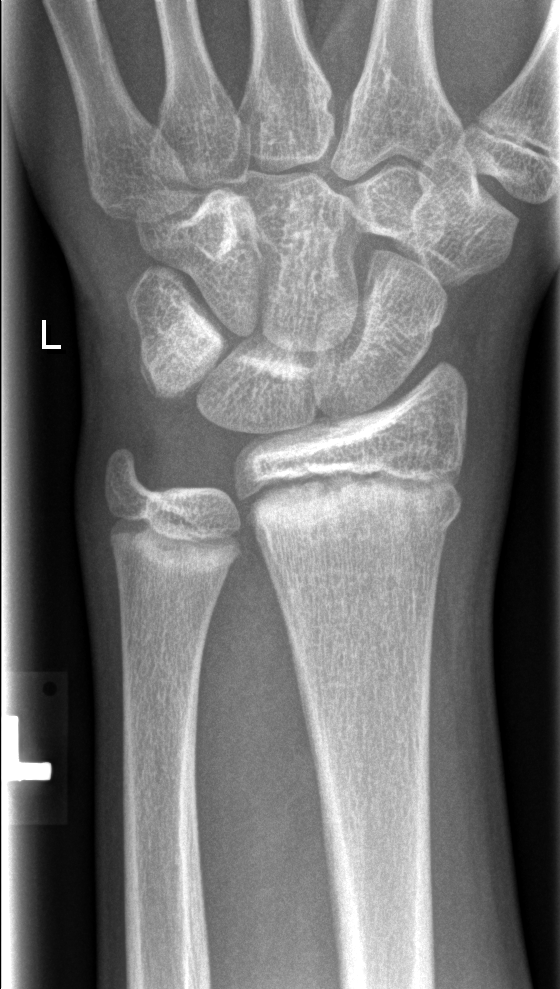
L wrist XR; PA/AP view.
AO code: 23r-E/2.1
Fx: bbox(246, 468, 466, 547)